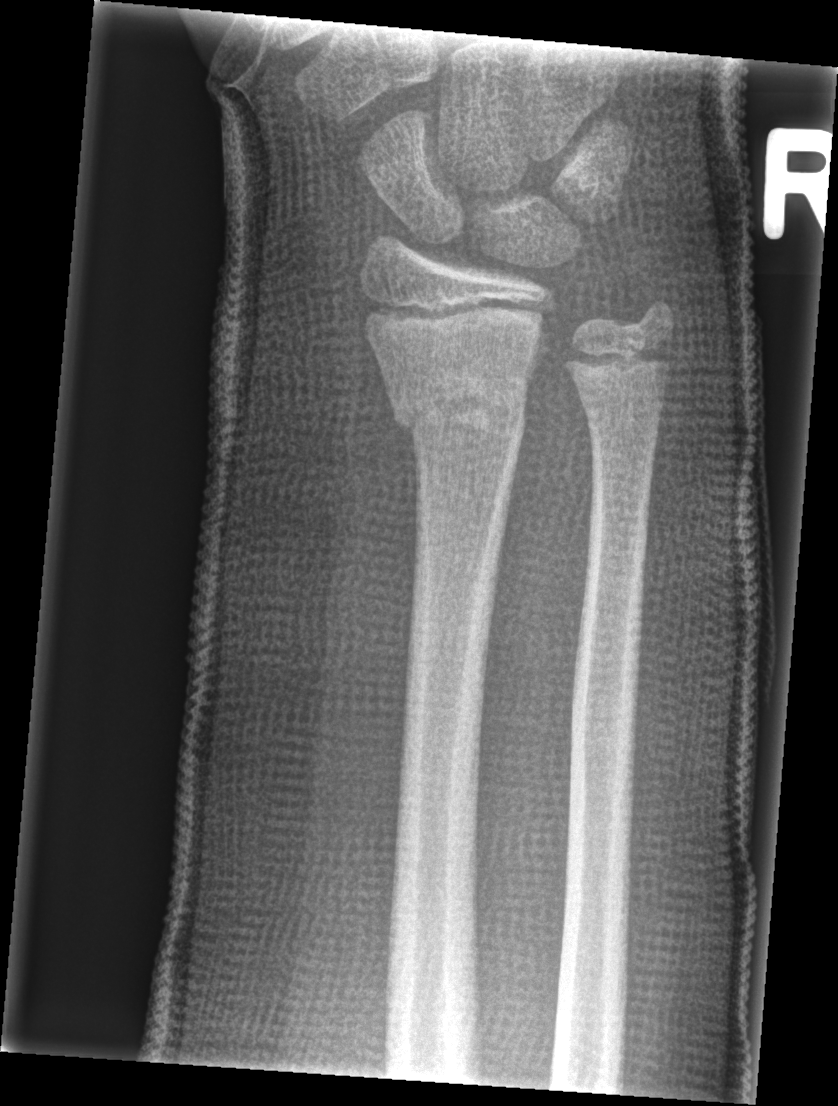

PA projection, right wrist plain film, 10.5-year-old male, detector: Siemens —
AO/OTA classification: 23r-M/3.1. Fracture: [x1=389, y1=380, x2=530, y2=451].